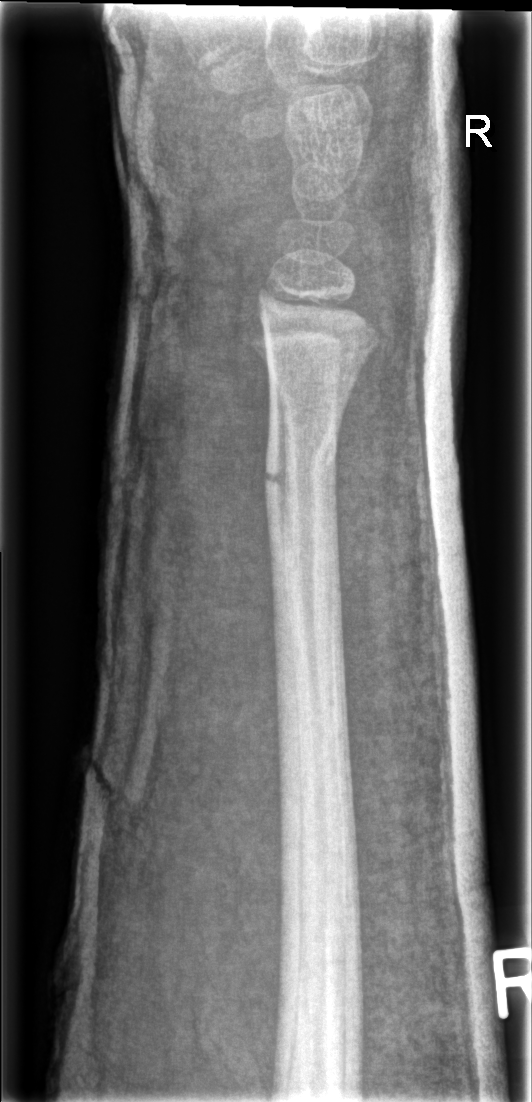

Right pediatric wrist radiograph; lat view; cast present —
AO/OTA = 23r-M/3.1
fracture = 1 @ (260, 414, 345, 544)